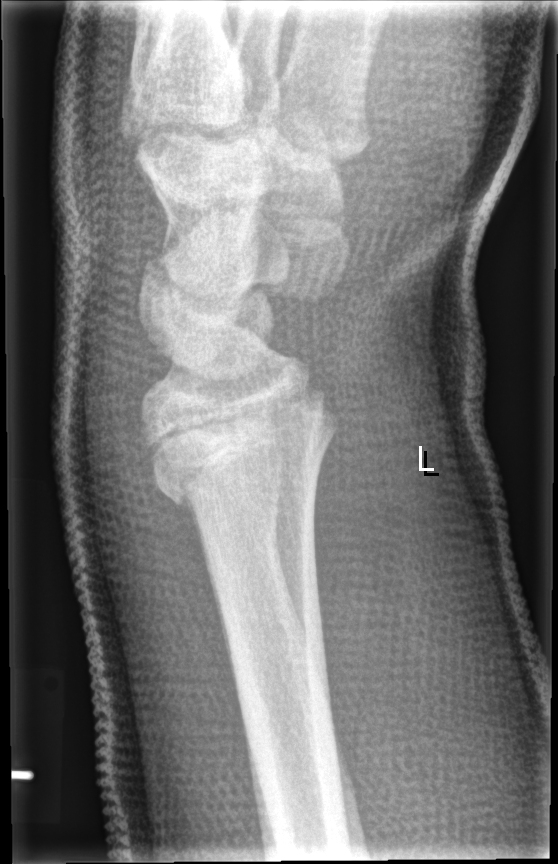 Left wrist pediatric wrist radiograph | lat | in cast.
AO classification = 23r-E/2.1
Fx = (137, 383, 347, 512)